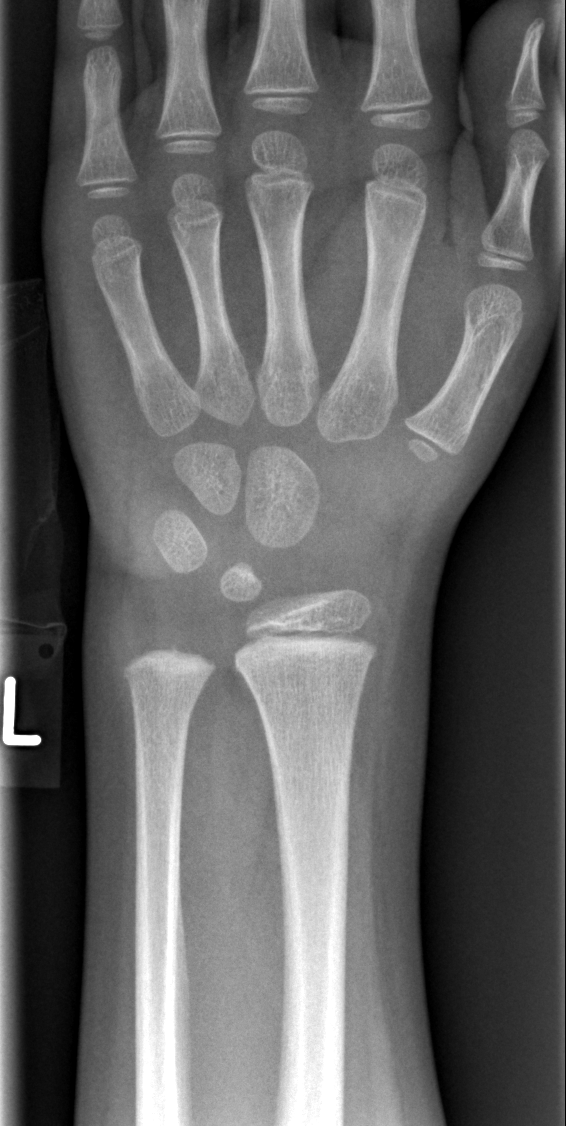

Lt plain radiograph of the wrist · frontal · 6.2-year-old boy:
FINDINGS: No fracture labeled.